Lateral | left wrist X-ray | 16.5y M — 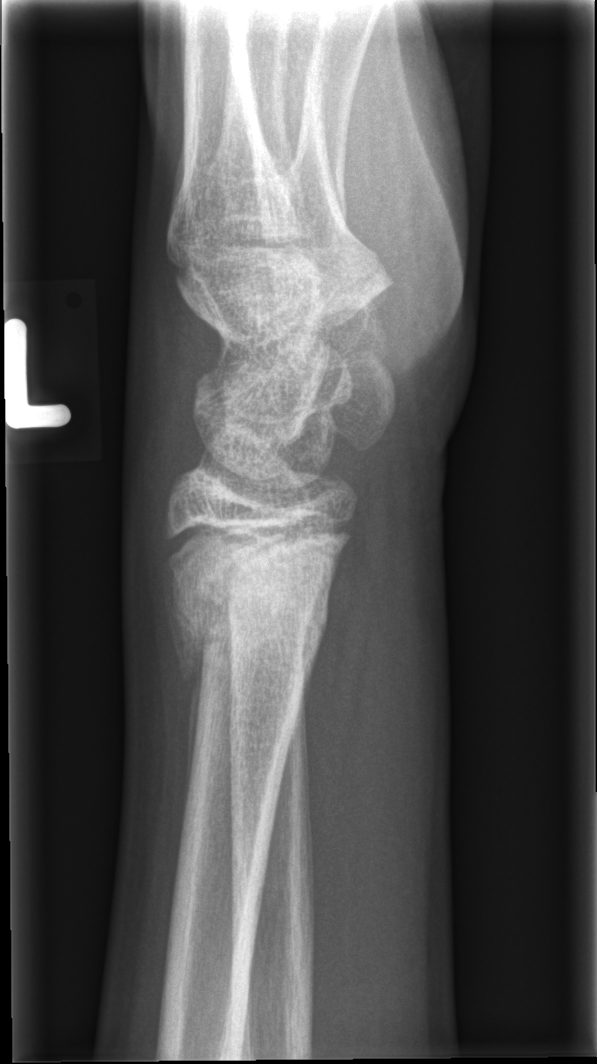
- AO/OTA classification: 23r-M/3.1; 23u-E/7.
- Fracture — 160,538,333,681.
- Periosteal thickening: 173,625,205,803.